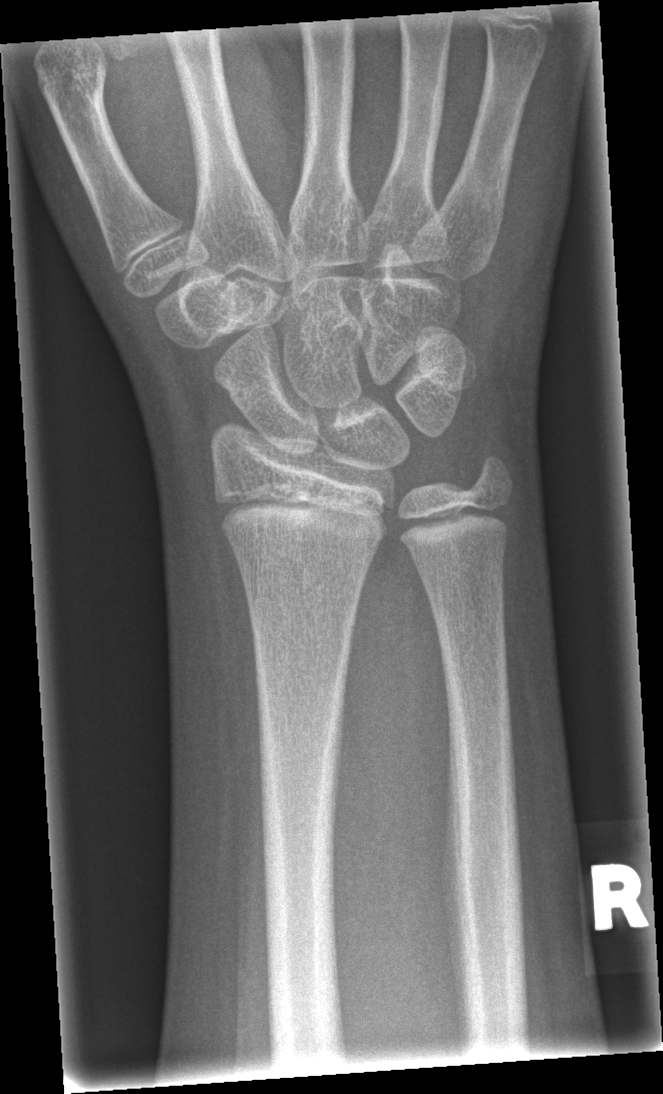

R wrist X-ray · frontal projection · index exam · image 95.5 mm wide:
FINDINGS: No fracture annotation.